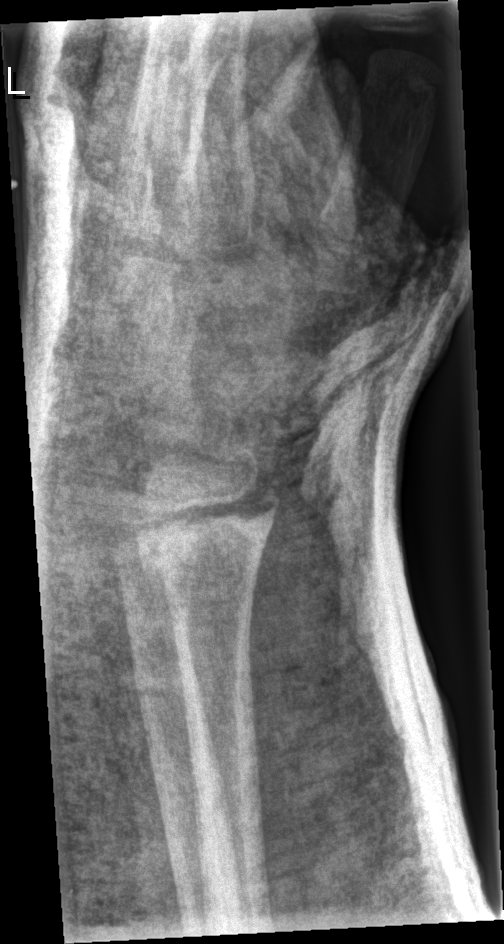

Lateral projection; left wrist X-ray; 8.8y M.
AO/OTA classification: 23r-E/2.1; 23u-M/2.1.
One bone fracture at (left=125, top=483, right=283, bottom=587).